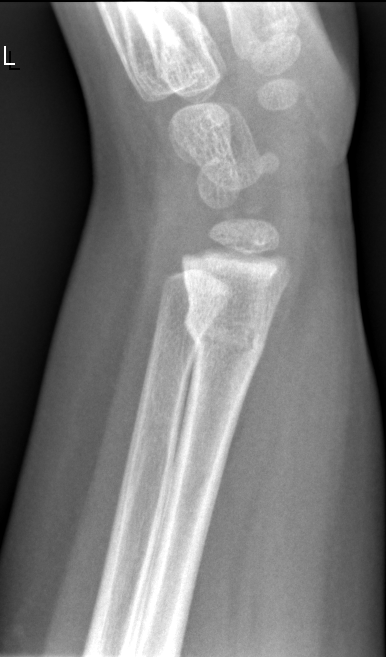 Lateral, left wrist XR.
Fx identified at <181,295>-<273,368>. Fracture classified AO/OTA 23-M/2.1.